Left wrist radiograph, lat —
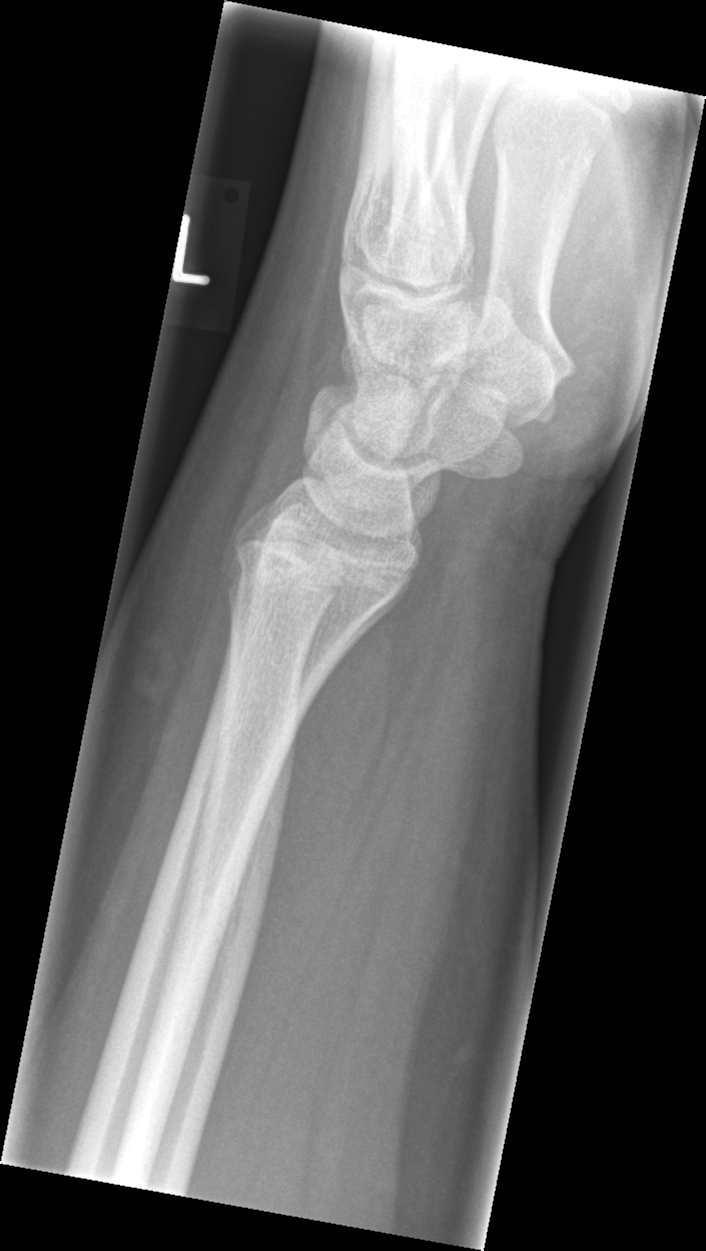 - Bounding boxes in image-pixel xyxy.
- Fracture classified AO/OTA 23r-M/2.1.
- Fx — <226,529>-<408,600>.